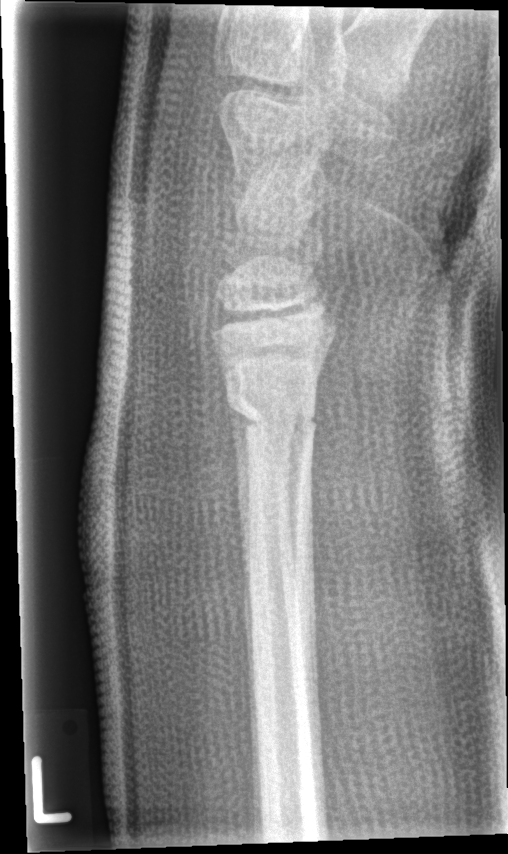
Lateral projection, left wrist plain film, follow-up, imaged through cast:
Fracture: (221, 384, 321, 448). AO code 23r-M/3.1.